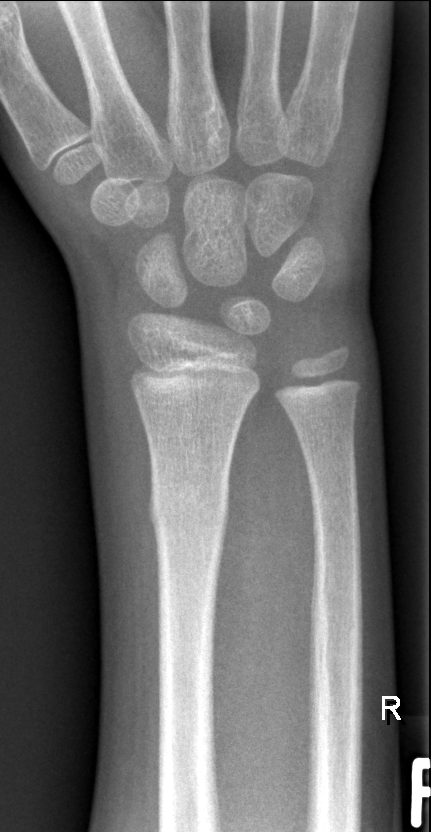

Frontal projection | R wrist X-ray | age 6.9 y, girl | acquired on Siemens:
{
  "ao": "23r-M/2.1",
  "fracture": "1 @ 145 474 232 539"
}